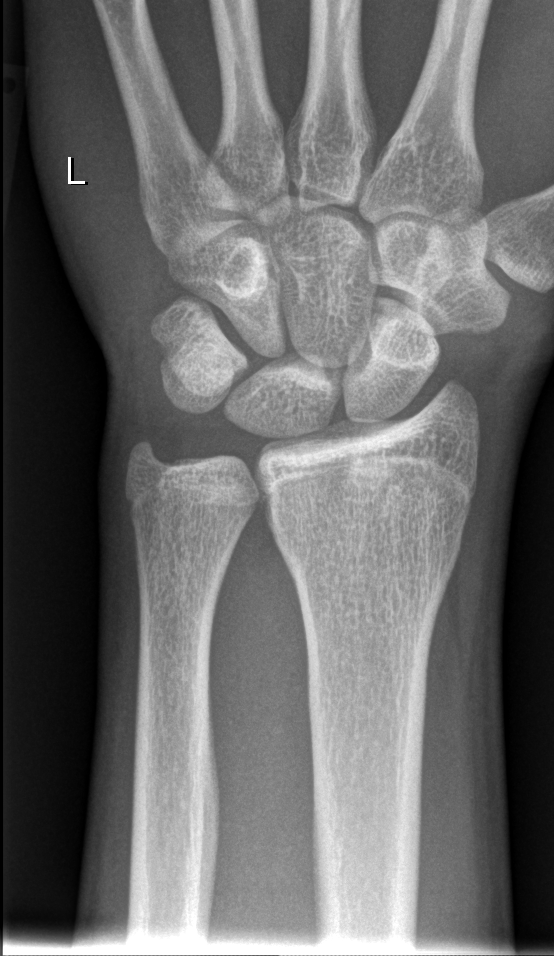
Left wrist X-ray, frontal projection —
Fracture present but not clearly seen in this view.
Fracture classified AO/OTA 23r-M/2.1.